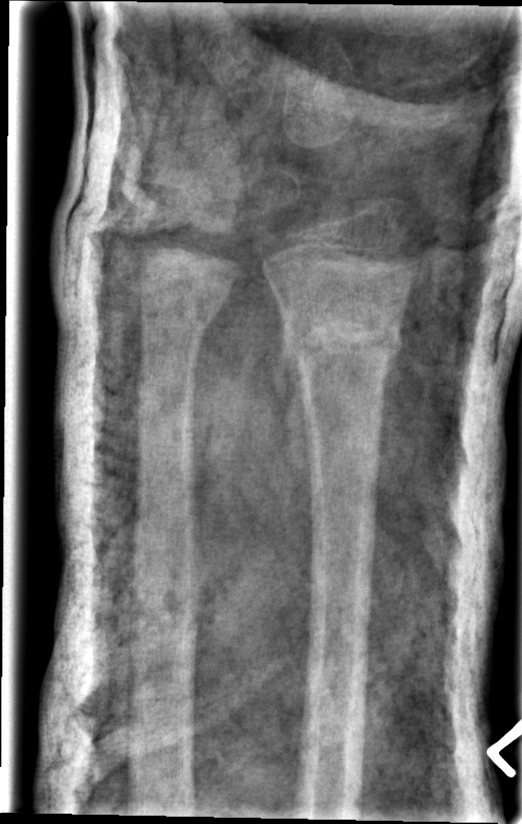

PA view, Lt pediatric wrist radiograph, cast present, 75.2 mm image width.
FINDINGS — Two bone fractures at (278, 296, 409, 384); (133, 269, 237, 341). AO/OTA classification: 23r-M/3.1; 23u-M/2.1.